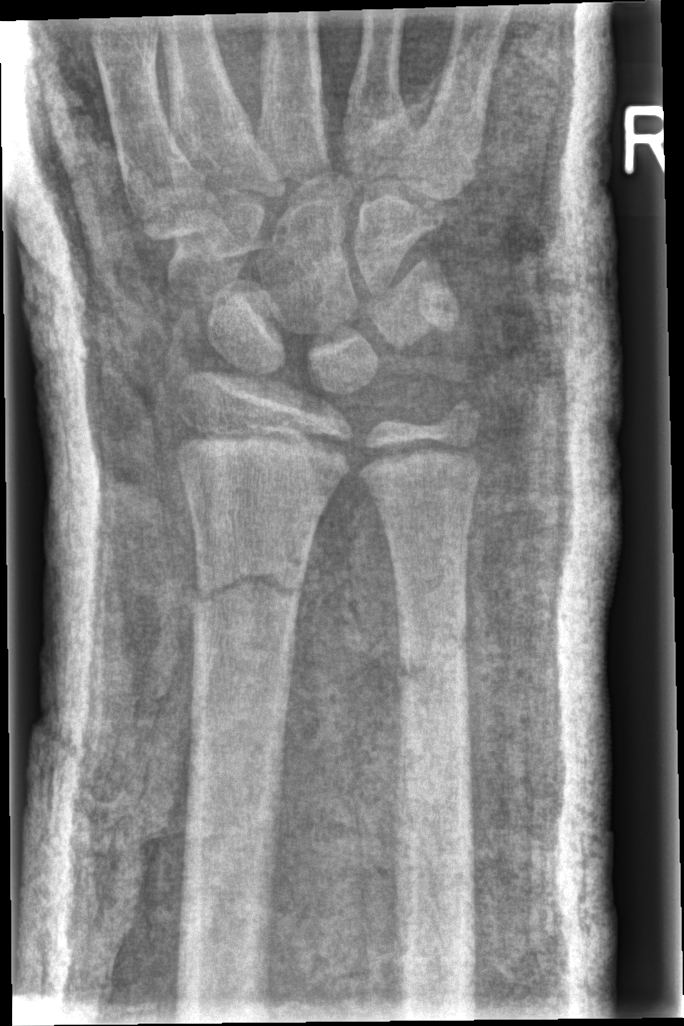

AP; right wrist radiograph; follow-up
Boxes as x1,y1,x2,y2 (top-left / bottom-right, pixel units). Fracture classified AO/OTA 23r-M/3.1; 23u-M/2.1; 23u-E/7. Bone fracture identified at [189, 558, 307, 631].